Right plain radiograph of the wrist; lateral view; female, 6.8 yo. 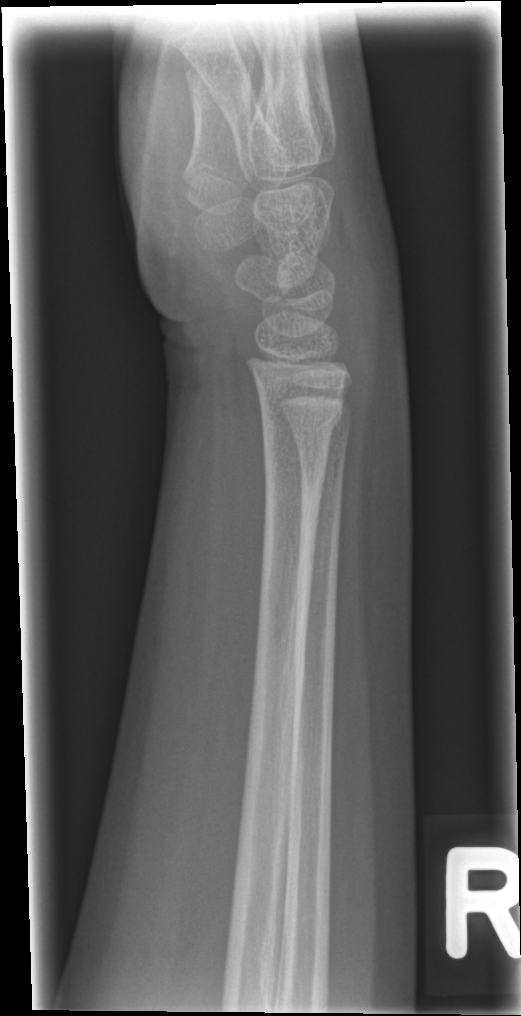 FINDINGS — (pixel coordinates, top-left origin, xyxy) AO code 23r-M/2.1. One Fx at 255 389 348 435.